R wrist XR | lat projection | 1.4y F — 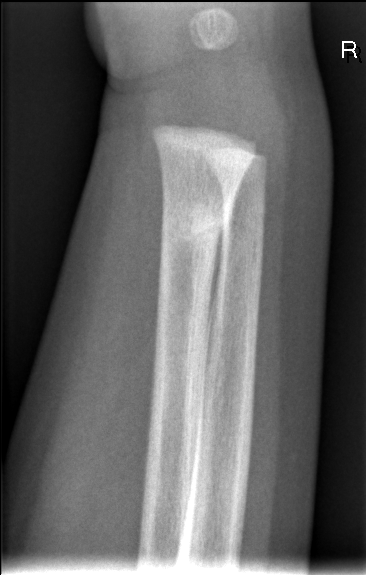

bone fracture = 1 @ (left=157, top=200, right=232, bottom=248)
AO/OTA = 23r-M/2.1